Right wrist plain film; AP; initial study — 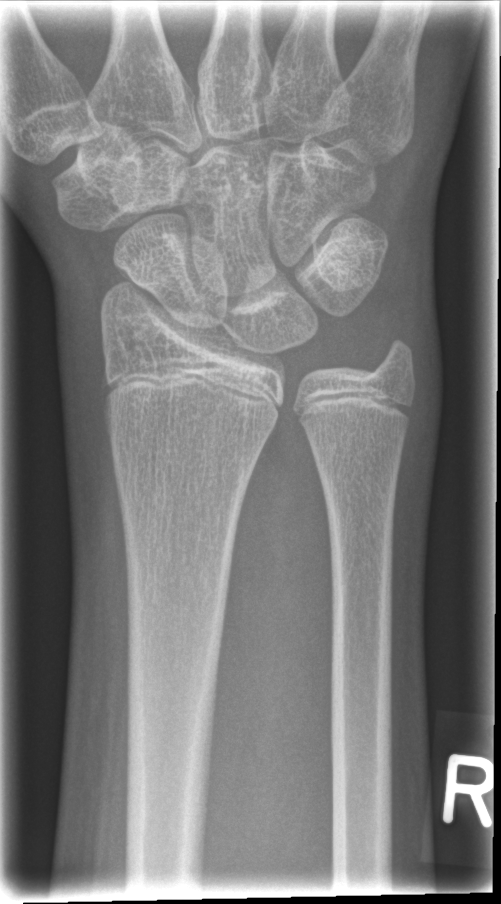
• No fracture bounding box.